Lat projection | left pediatric wrist radiograph | 14.3y M 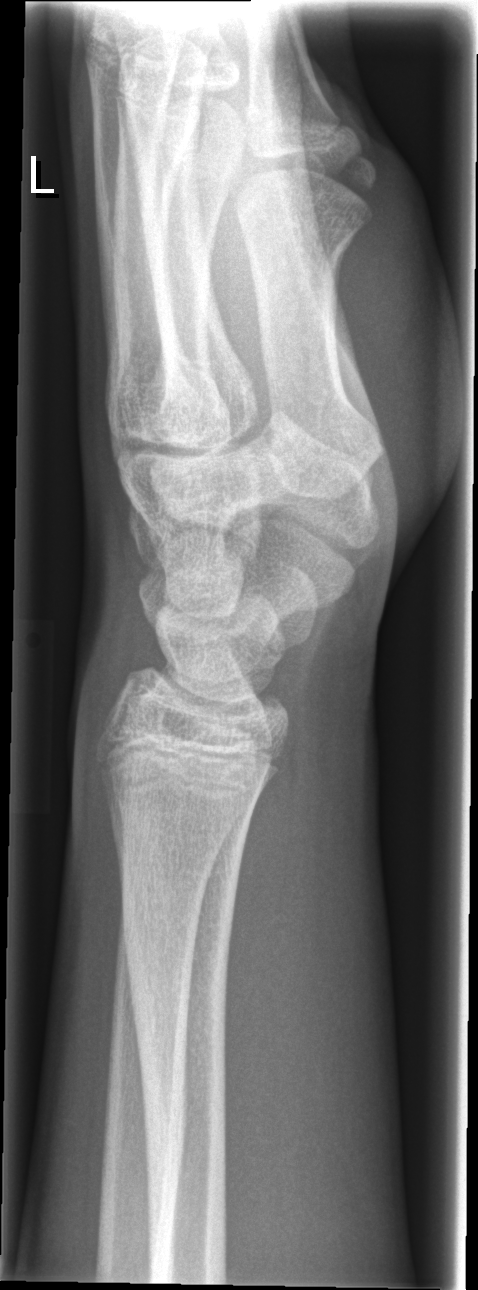 {"fracture": "118 893 238 1036"}